Posteroanterior view · right pediatric wrist radiograph · presentation radiograph:
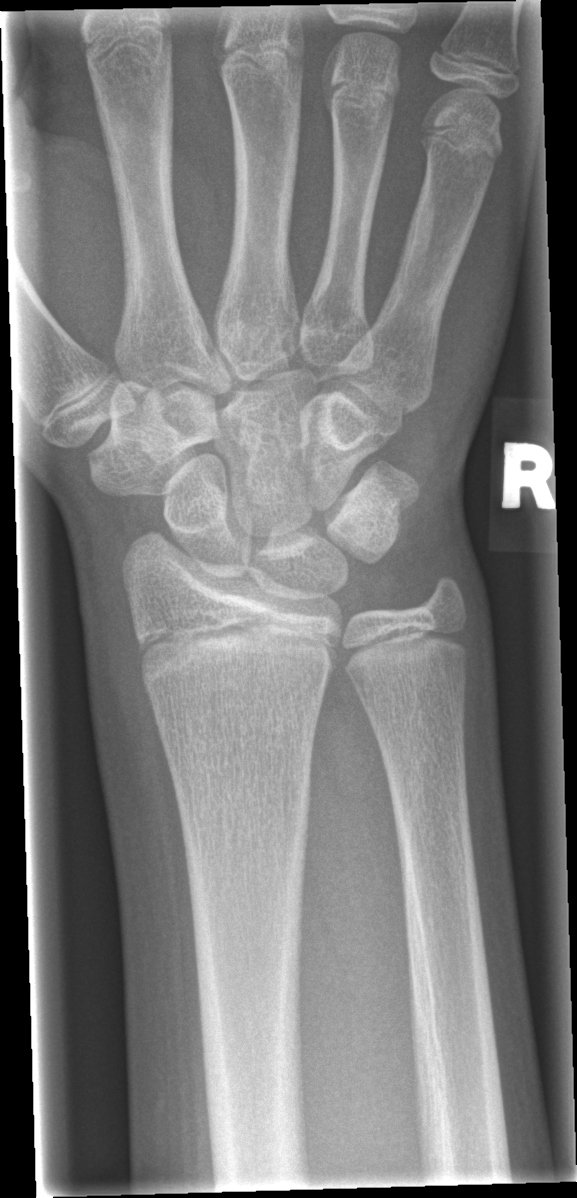 No fracture labeled.